Lt wrist plain film · lat projection · 14.2y M · Siemens

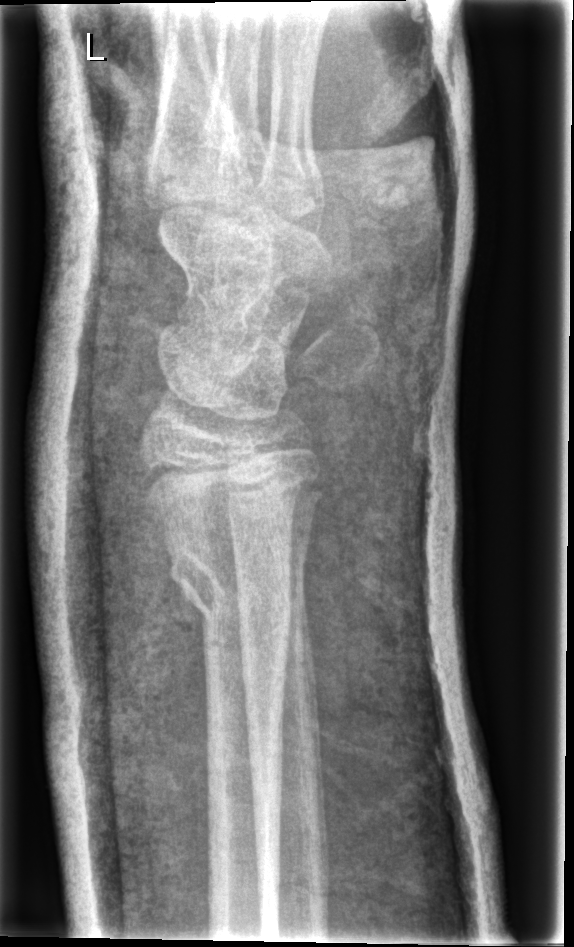 Fx — (left=166, top=545, right=301, bottom=630). AO/OTA classification: 23r-M/3.1; 23u-E/7.